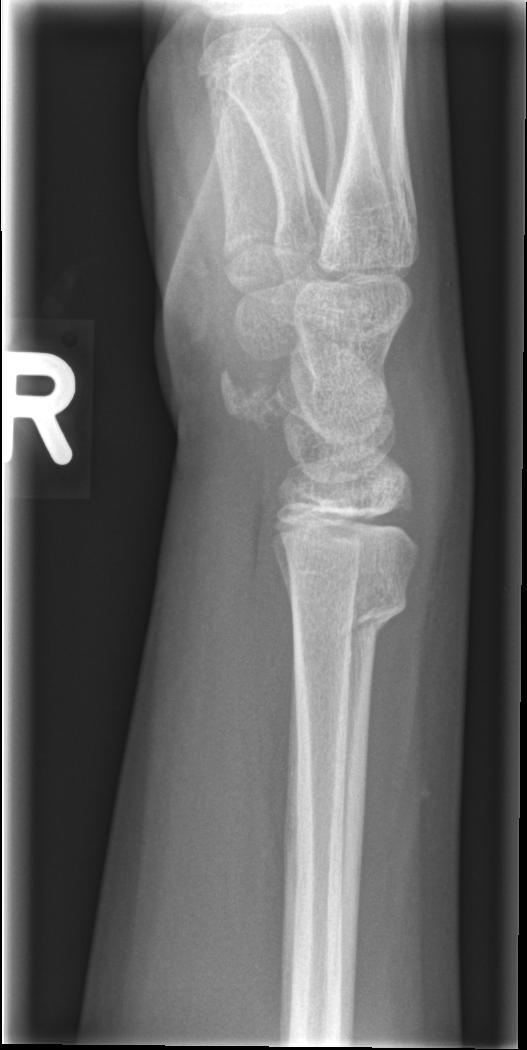

Lat · Rt wrist X-ray · female, 8.6 yo · detector: Siemens · 527 x 1050 px
(pixel coordinates, top-left origin, xyxy)
Fx = 1 @ [286, 573, 418, 648]
AO code = 23r-M/2.1; 23u-E/7